Lateral projection; Lt plain radiograph of the wrist; follow-up study:
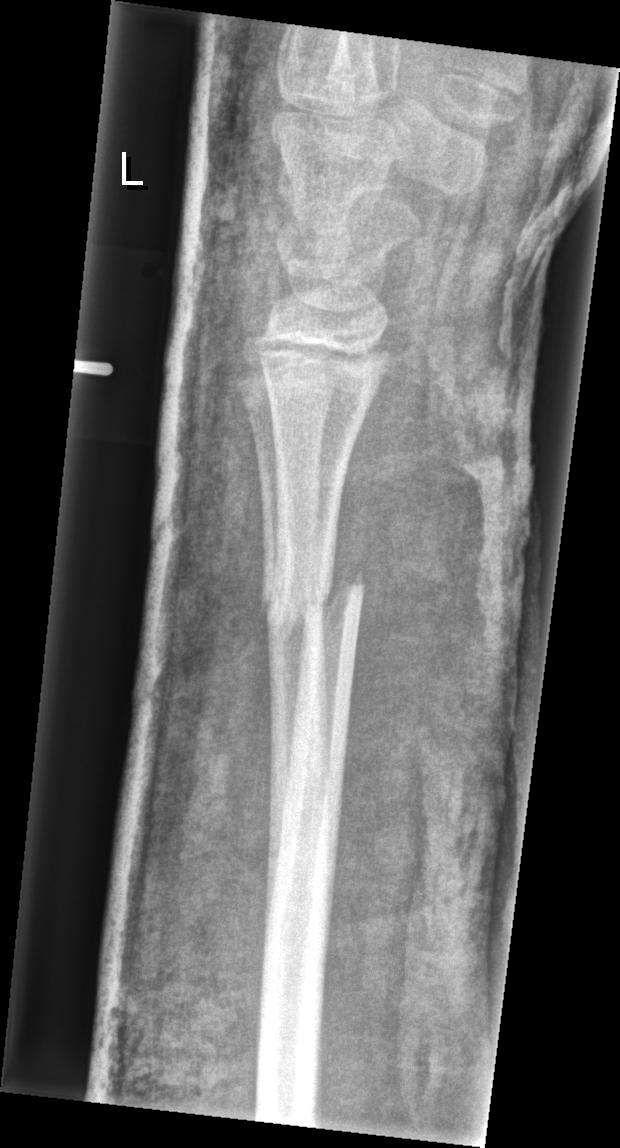 FINDINGS — (boxes as x1,y1,x2,y2 (top-left / bottom-right, pixel units)) Fx identified at [x1=256, y1=558, x2=375, y2=649]. AO code 23-M/3.1.